Left wrist radiograph, lateral view, image width 60.9 mm, 423 x 882 px:
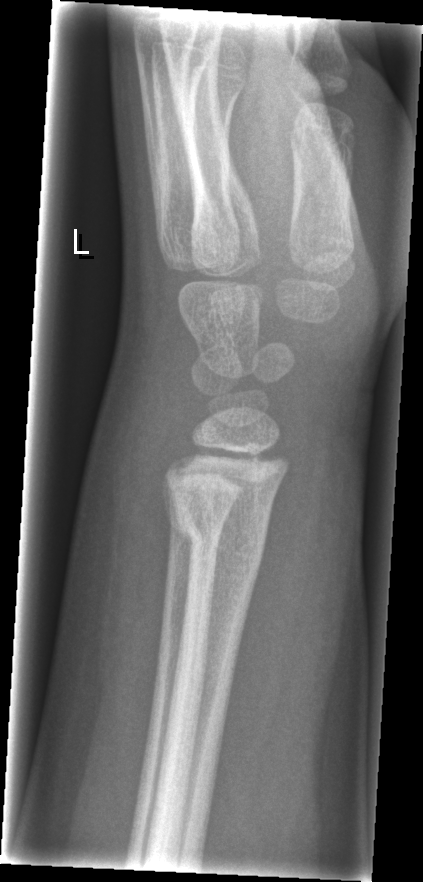
• Coordinates are [x1, y1, x2, y2] in image pixels.
• Fx: 164 492 268 565.
• Fracture classified AO/OTA 23-M/2.1.
• Pronator sign: 212 388 329 808.